Frontal projection | Rt wrist XR | pediatric patient (female, age 6.3): 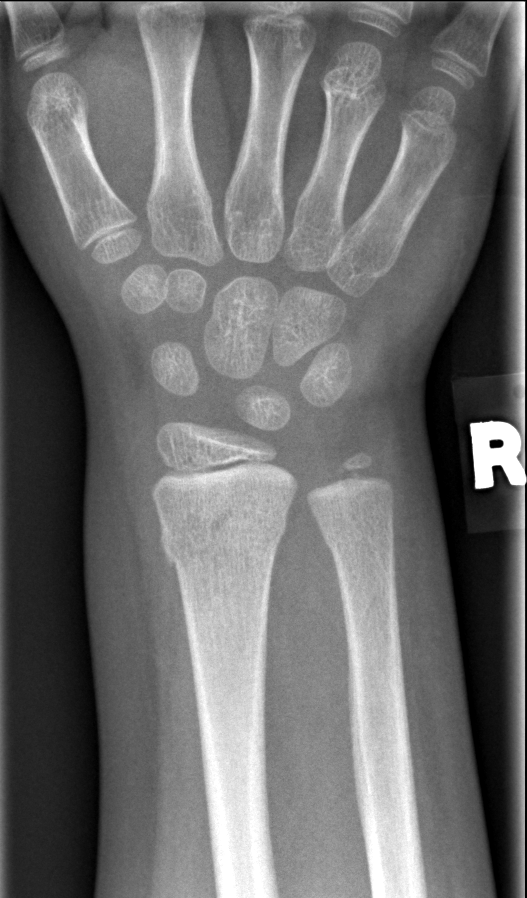 Q: Is there a fracture?
A: Fractures — [x1=158, y1=513, x2=288, y2=568]; [x1=317, y1=520, x2=397, y2=562]